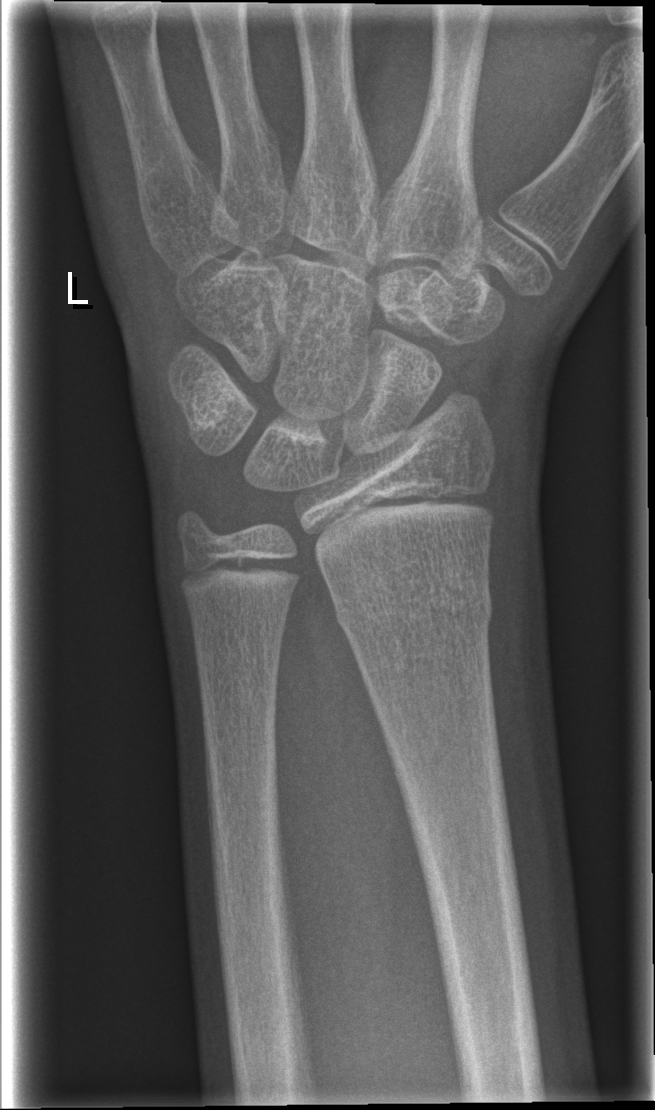

Lt wrist XR | posteroanterior | age 14.2 y, boy | index exam | acquired on Siemens:
Coordinates are [x1, y1, x2, y2] in image pixels.
One Fx at <329,574>-<498,646>.
AO/OTA classification: 23r-M/2.1.